R wrist X-ray; frontal view; age 9.4 y, boy:

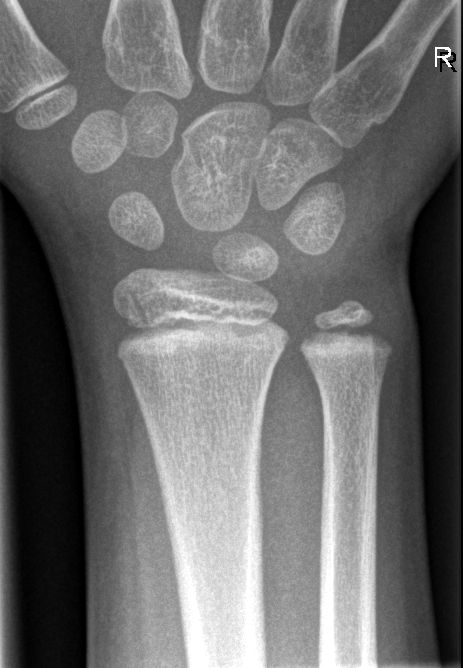 * No fracture labeled.